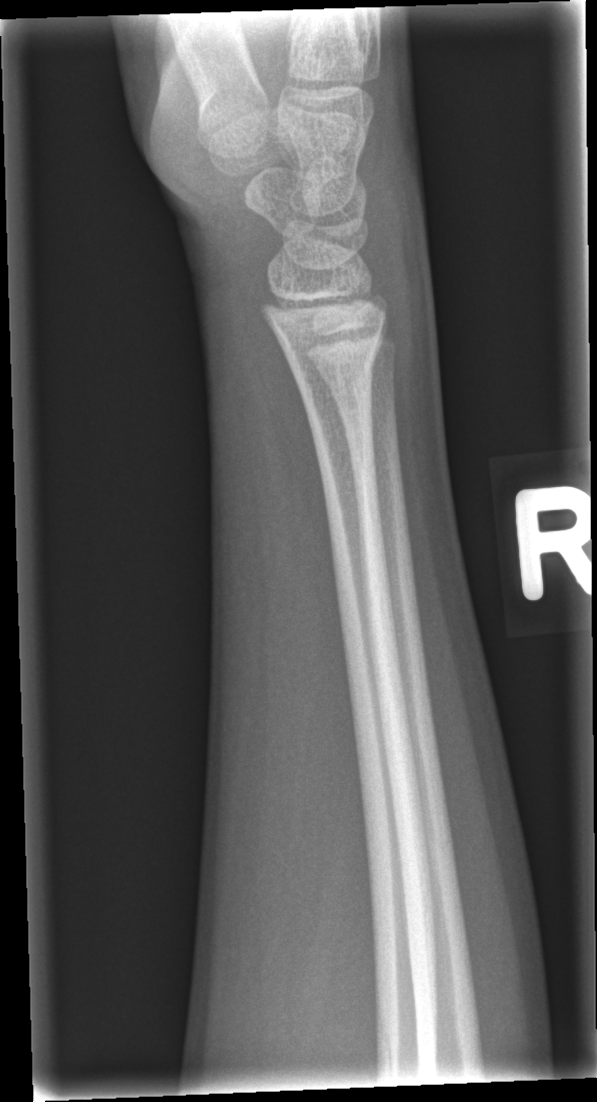

Lat | right wrist X-ray | initial study:
{
  "fracture": "1 @ 285,323,388,394",
  "ao": "23r-M/2.1"
}